Left plain radiograph of the wrist | posteroanterior projection 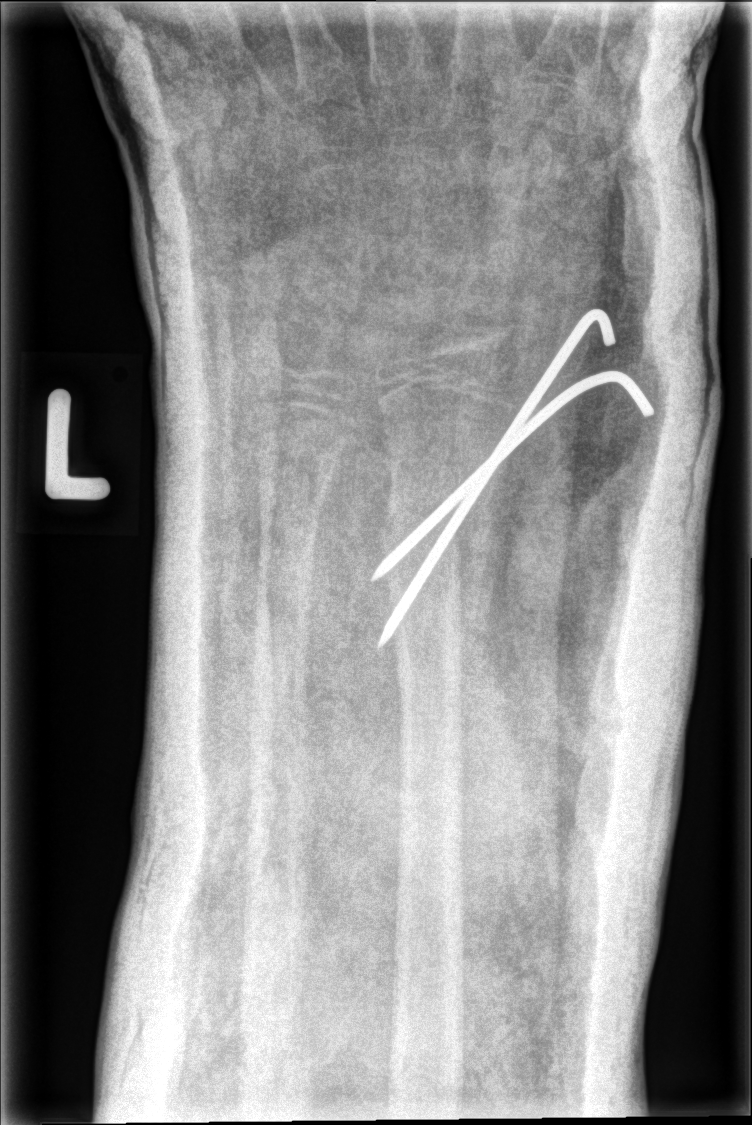

(coordinates are [x1, y1, x2, y2] in image pixels)
Metallic hardware = 374,307,652,650
Fx = 372,513,478,580